Rt wrist X-ray | lateral projection | boy, 7.2 yo —

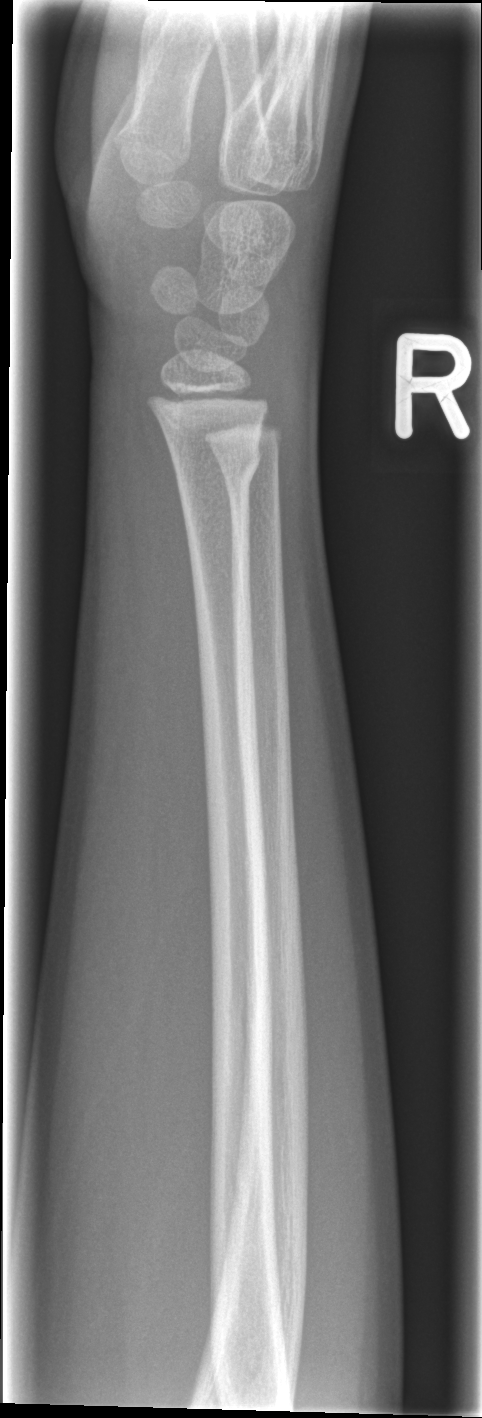 - Fx identified at bbox(171, 432, 263, 500).
- AO/OTA classification: 23r-M/2.1.